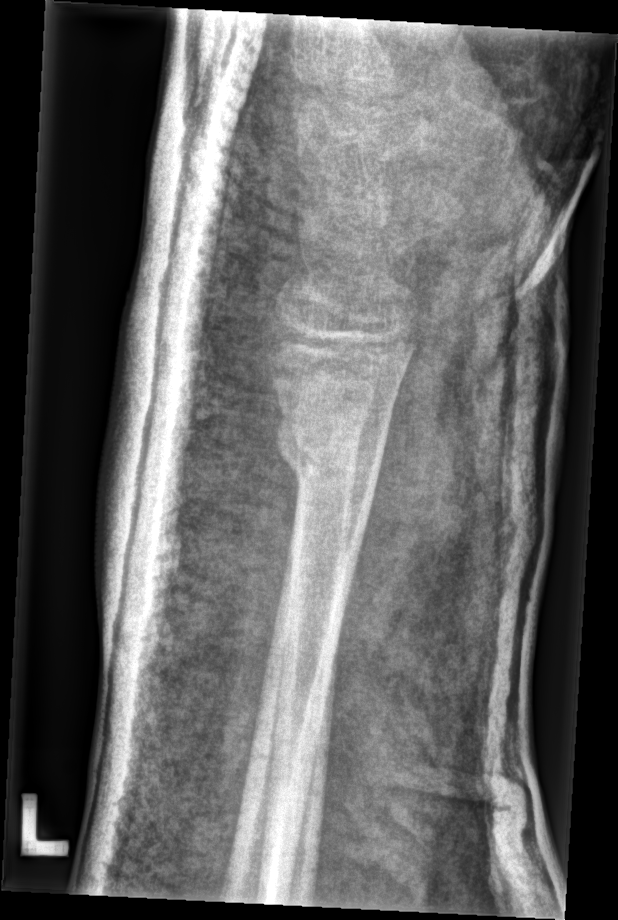 Left wrist plain radiograph of the wrist | lat | boy, 11.9 yo | cast in situ:
Boxes as x1,y1,x2,y2 (top-left / bottom-right, pixel units). One fracture at [275, 409, 388, 507].